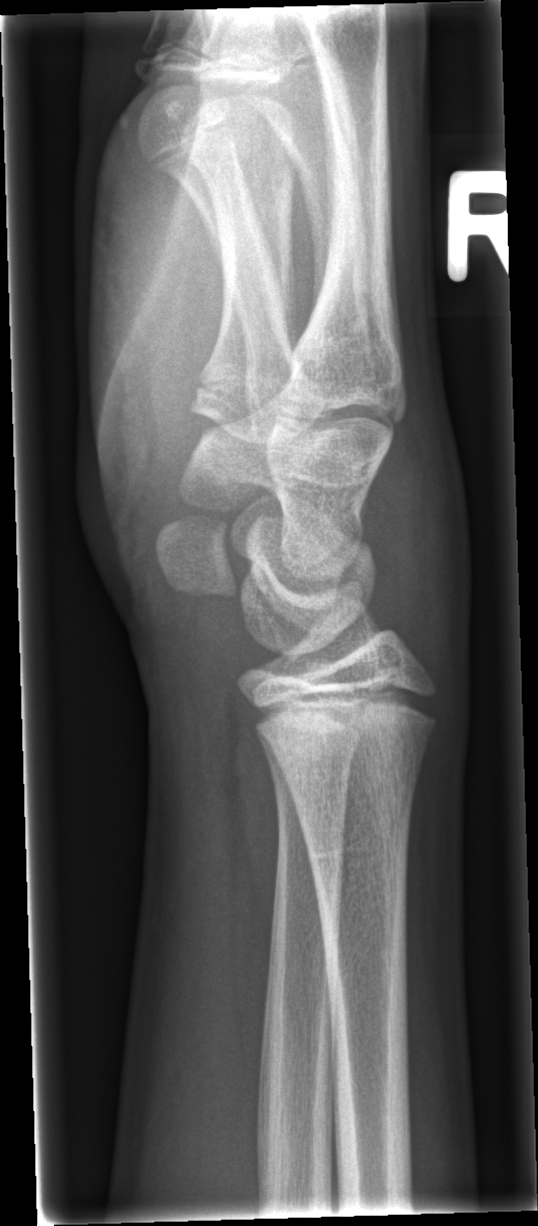
Right wrist XR · lateral projection · age 14.2 y, male · 77.5 mm image width —
Q: Is there a fracture?
A: No fracture annotation